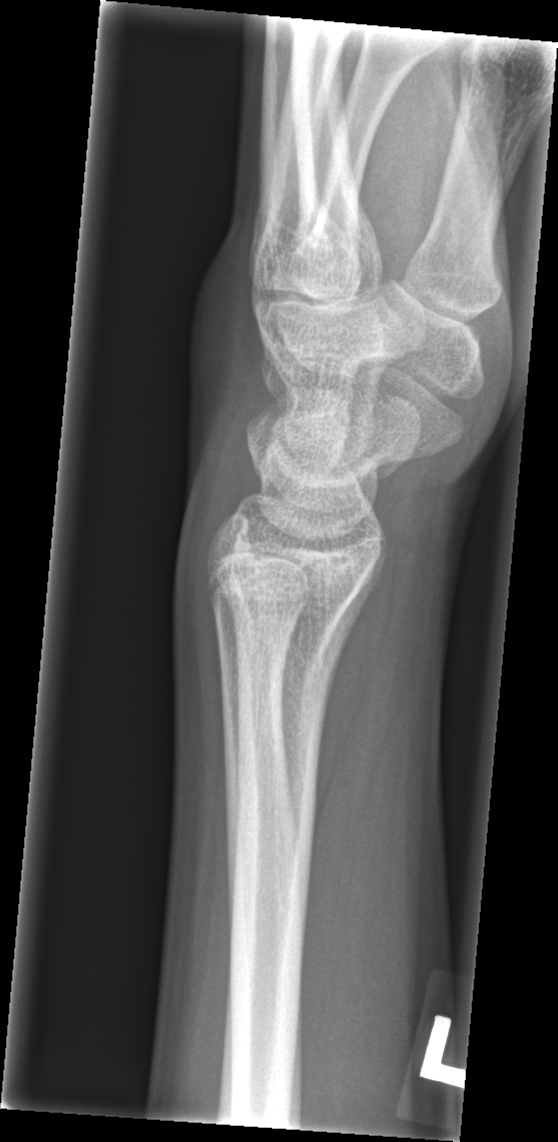 Left wrist plain film · lateral view.
AO code 23r-M/2.1.
Fracture identified at [208, 557, 362, 648].